Lat view · left wrist pediatric wrist radiograph · pediatric patient (female, age 13.9) · 655 x 1104 px:

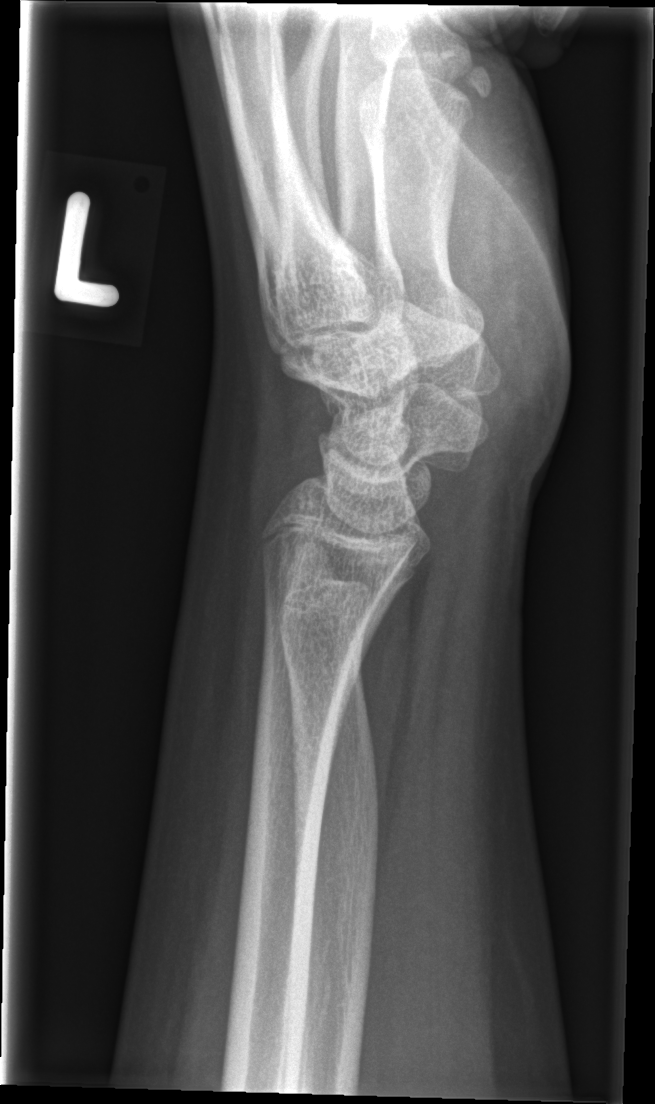

No Fx annotated.